Rt wrist X-ray; PA/AP view; 10.7-year-old female; initial study; 79.6 mm image width —

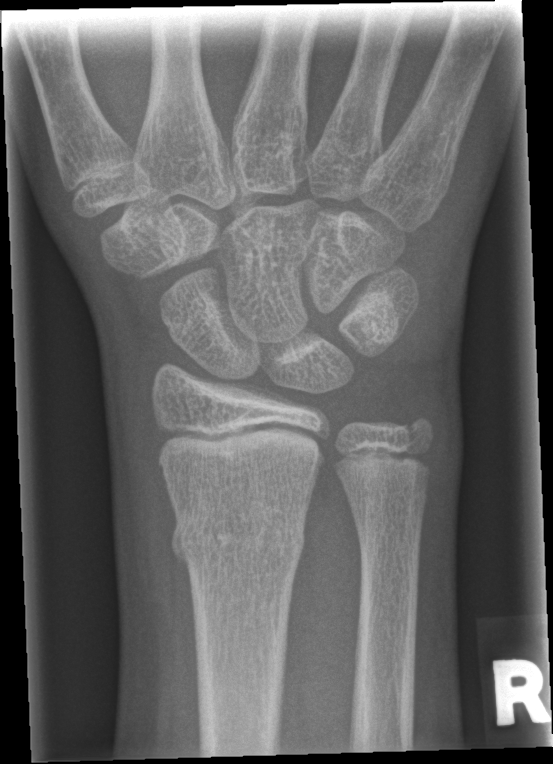 Q: Is there a fracture?
A: Bone fracture: 167,499,308,568; 377,401,442,466